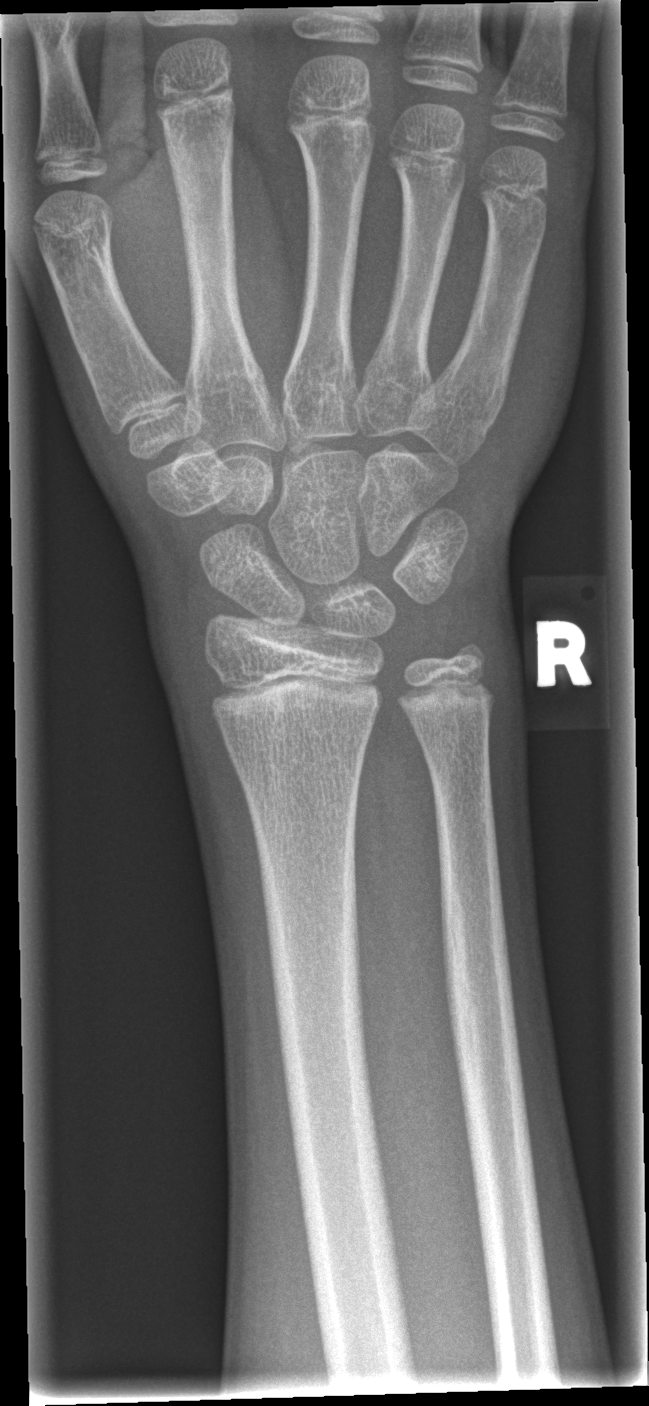

PA view, right wrist plain film:
No fracture labeled.